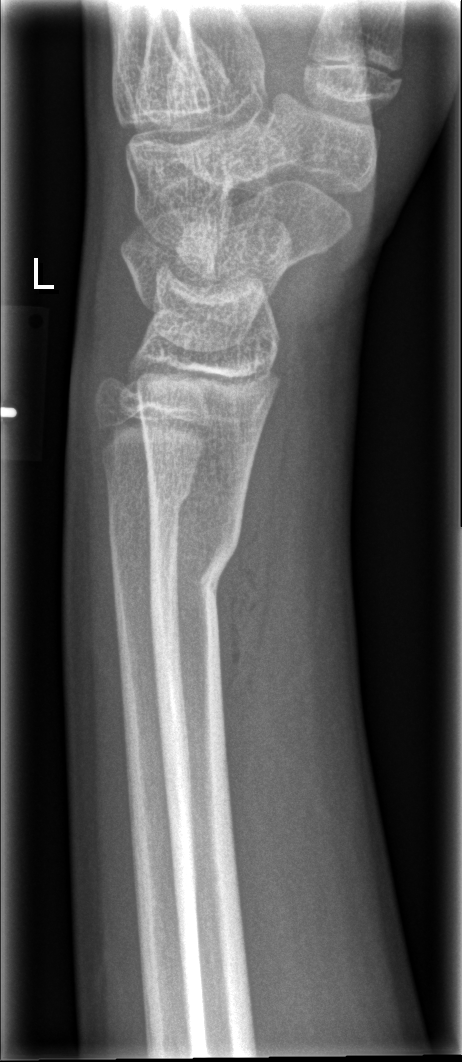 Lateral projection; left wrist XR; index exam:
FINDINGS: (pixel coordinates, top-left origin, xyxy) Two fractures at 144,519,243,608 | 105,478,193,548. Positive pronator fat-pad sign: 213,363,294,805.